L wrist radiograph · lat.
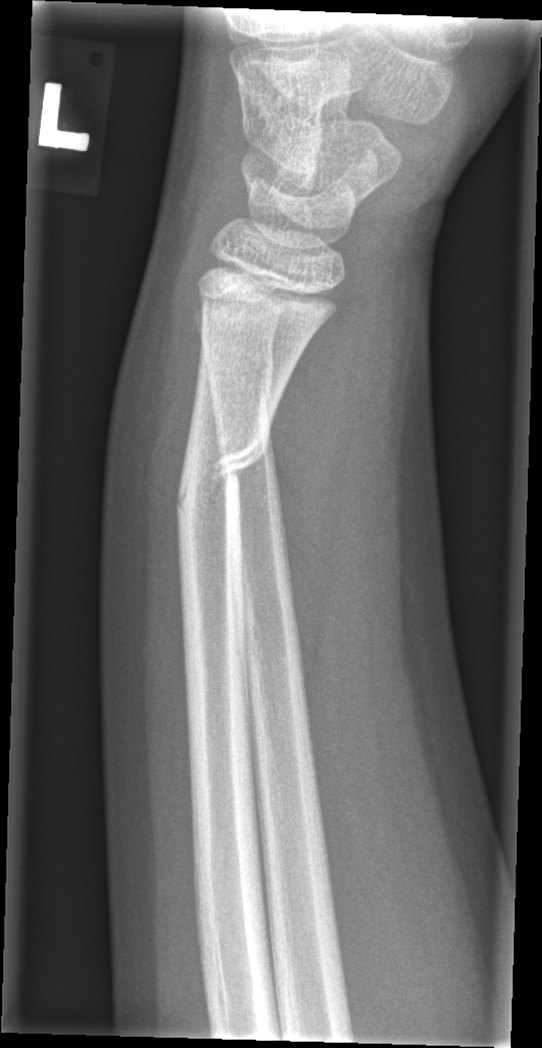 bone fracture = [x1=172, y1=424, x2=273, y2=531], [x1=204, y1=341, x2=277, y2=413]
positive pronator fat-pad sign = 1 @ [x1=265, y1=295, x2=368, y2=688]
AO code = 23r-M/3.1; 23u-M/2.1